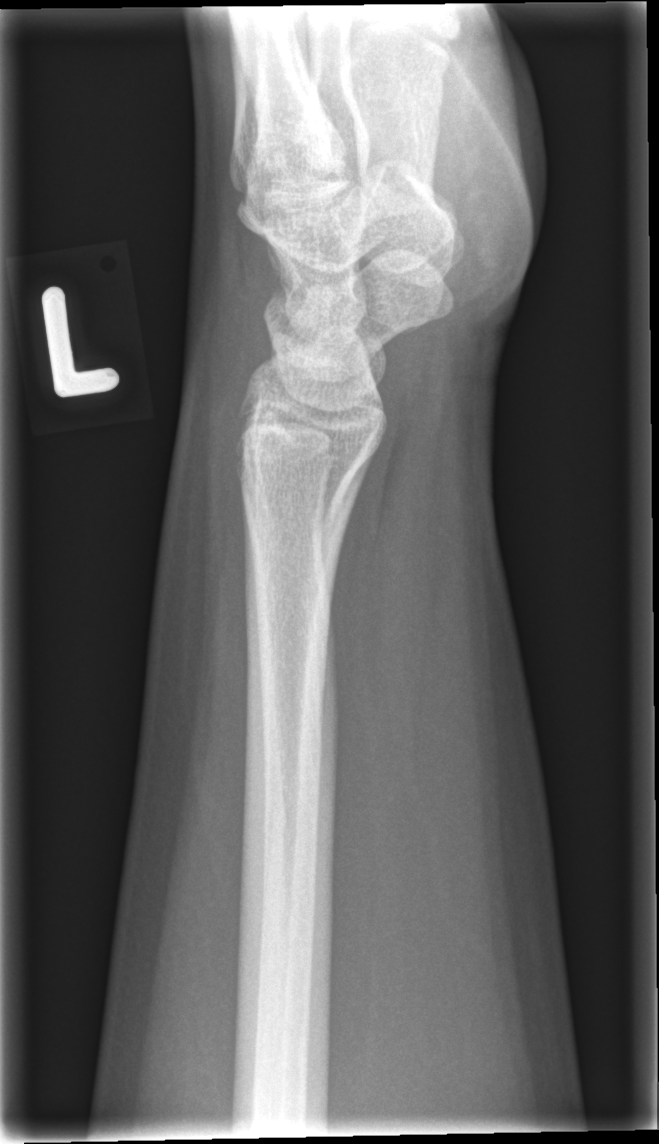

Lt wrist radiograph; lat projection; female, 15.2 yo; acquired on Siemens.
Findings: No Fx annotated.